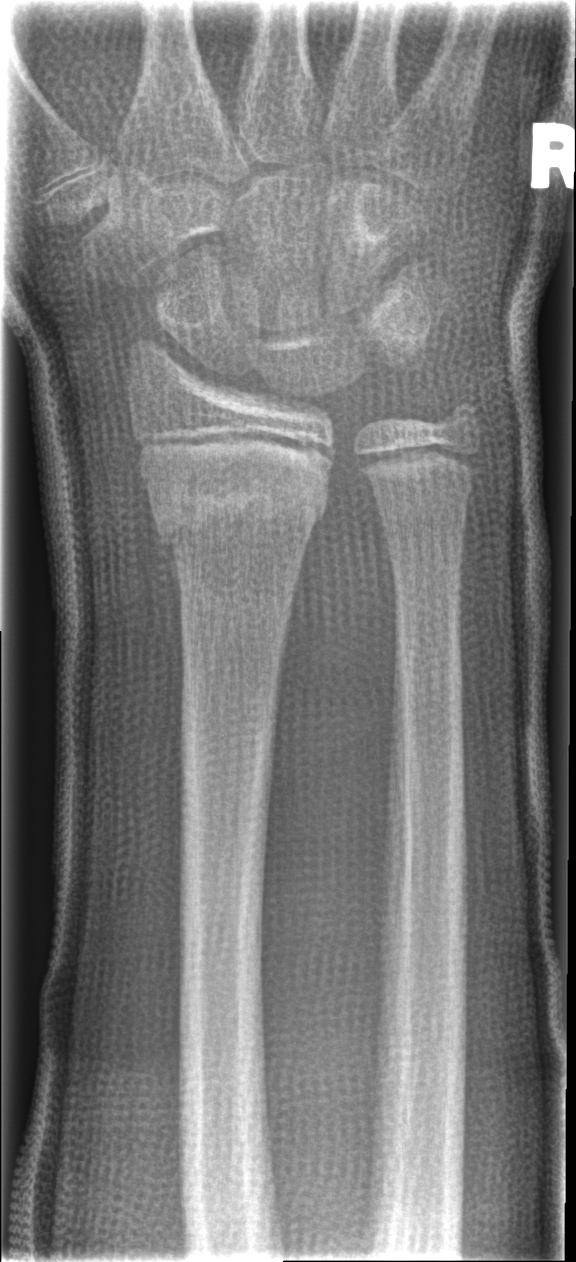

PA/AP projection, R wrist radiograph, male, 13.9 yo
FINDINGS: Fx: 145,451,326,563 | 429,388,488,447.